Lt wrist X-ray, lat view, age 13.3 y, boy, follow-up, cast in situ —

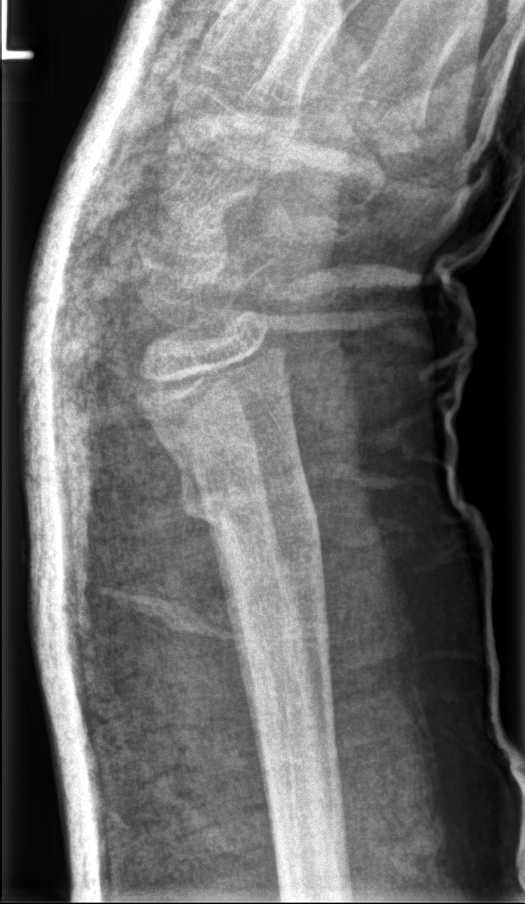

Q: Any fracture seen?
A: Fx identified at [175, 441, 323, 549]